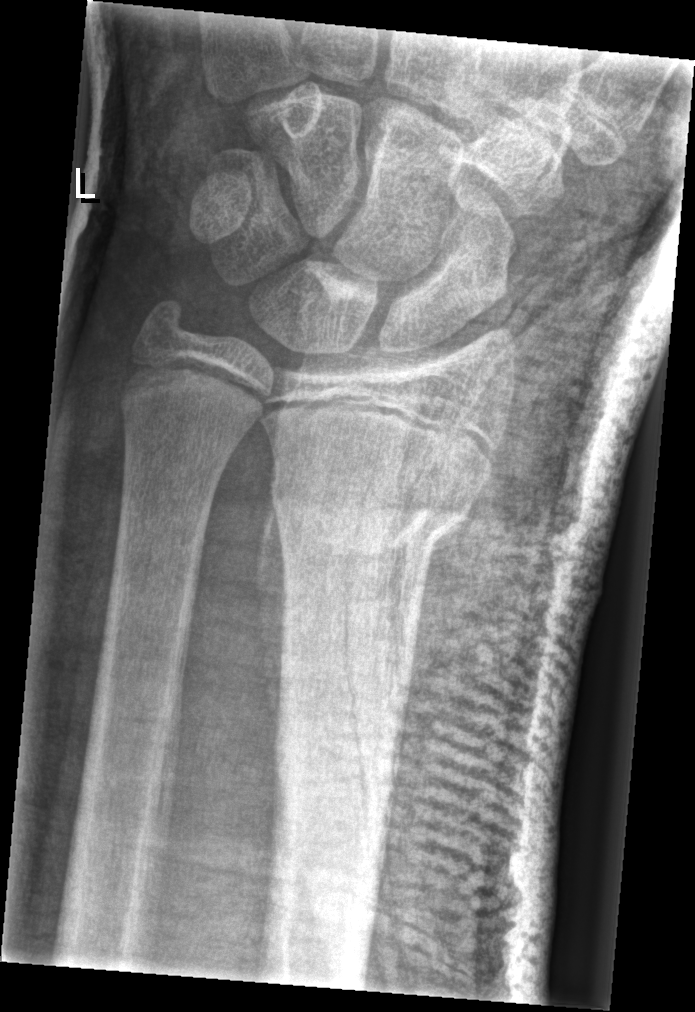

PA projection; left wrist X-ray
{"fracture": "2 @ (266, 448, 484, 573); (115, 346, 272, 428)"}